L wrist X-ray, lateral, 5.2-year-old male, 69.1 mm image width. 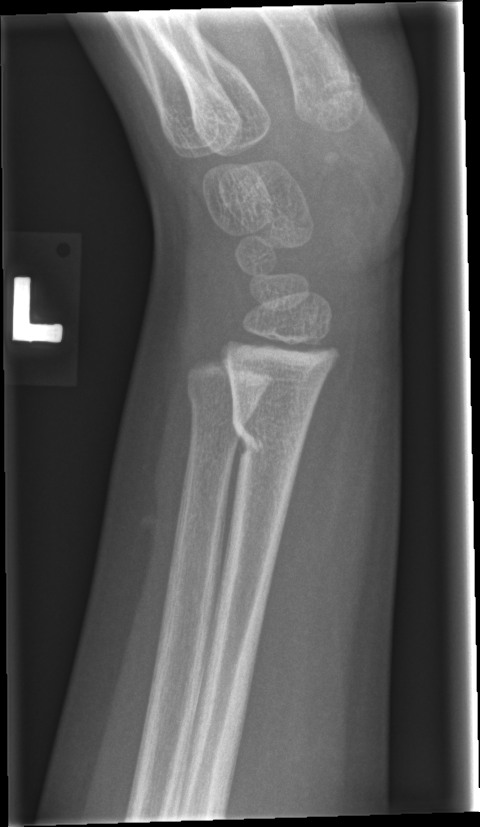
Fracture identified at bbox(228, 395, 308, 485); bbox(185, 382, 263, 427).